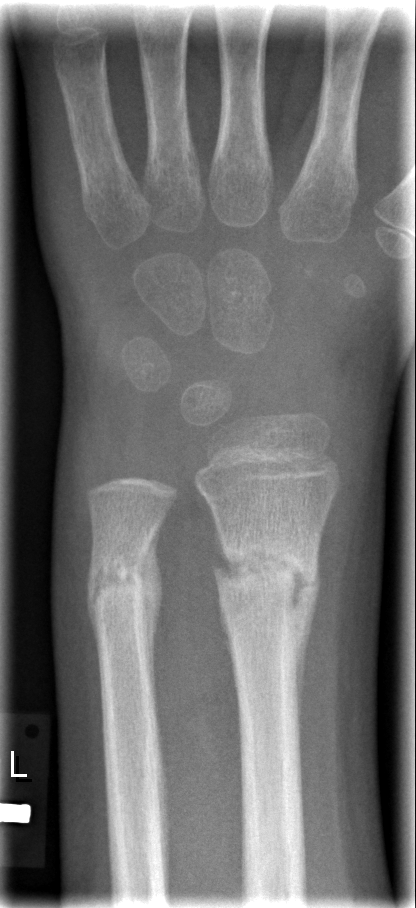
Left plain radiograph of the wrist | posteroanterior view | boy, 7.1 yo | 416x908
(coordinates are [x1, y1, x2, y2] in image pixels)
fracture: (left=206, top=539, right=324, bottom=600), (left=81, top=560, right=159, bottom=614)
AO/OTA: 23-M/3.1
periosteal new bone: (left=287, top=543, right=324, bottom=732) (left=139, top=518, right=166, bottom=734) (left=217, top=581, right=240, bottom=717)